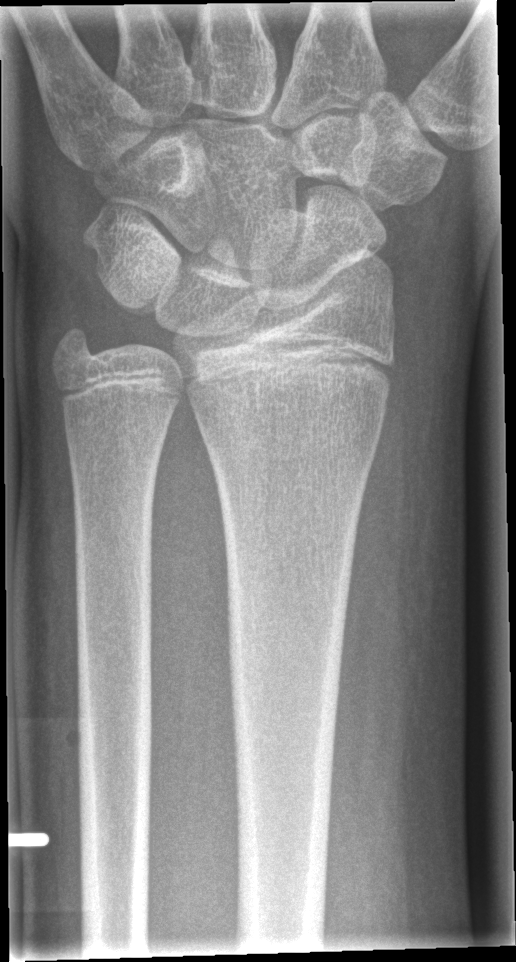
PA/AP projection · left plain radiograph of the wrist · initial study · 516x962
* No Fx annotated.